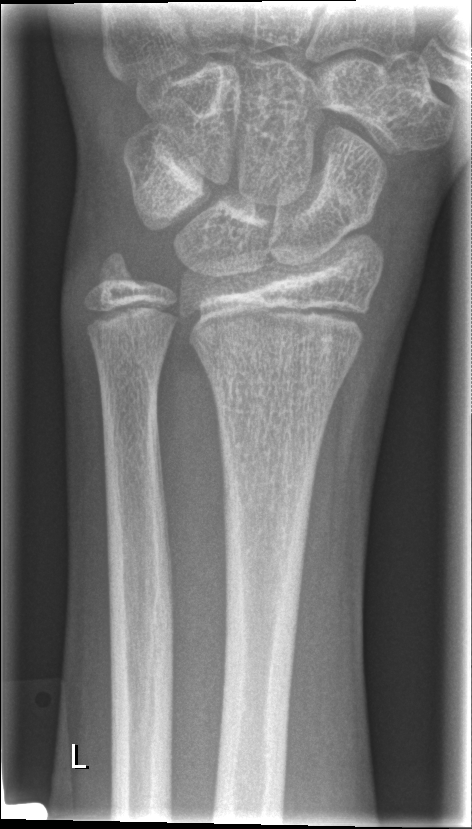 L wrist radiograph, PA/AP view, pediatric patient (girl, age 11.9), acquired on Siemens —
Fracture: none labeled